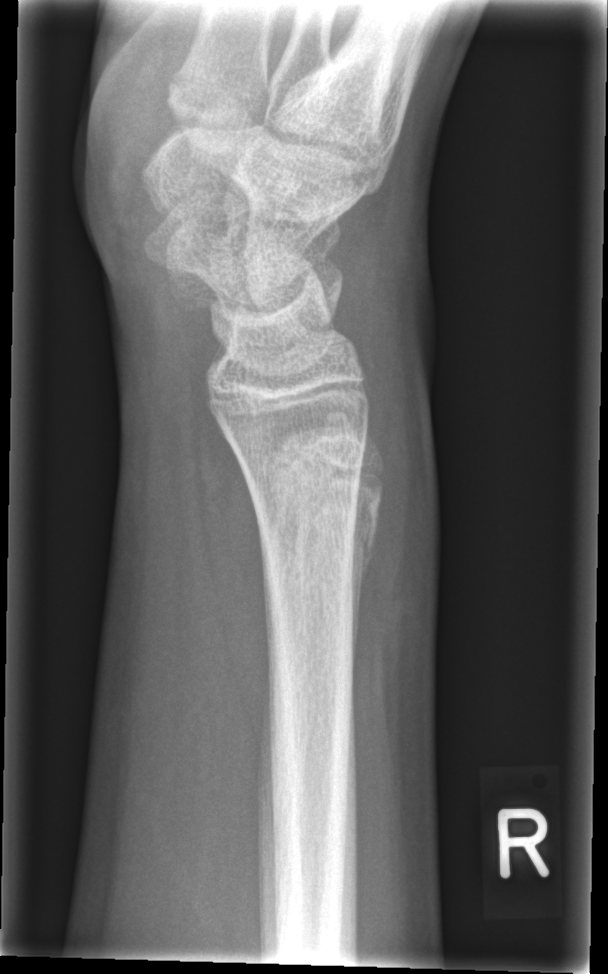

Right pediatric wrist radiograph; lat view; image width 87.6 mm:
Q: Locate any fractures.
A: Fracture identified at 267,454,384,561
Q: What is the AO/OTA classification?
A: AO/OTA classification: 23u-E/2.1